Lat · Lt wrist radiograph.
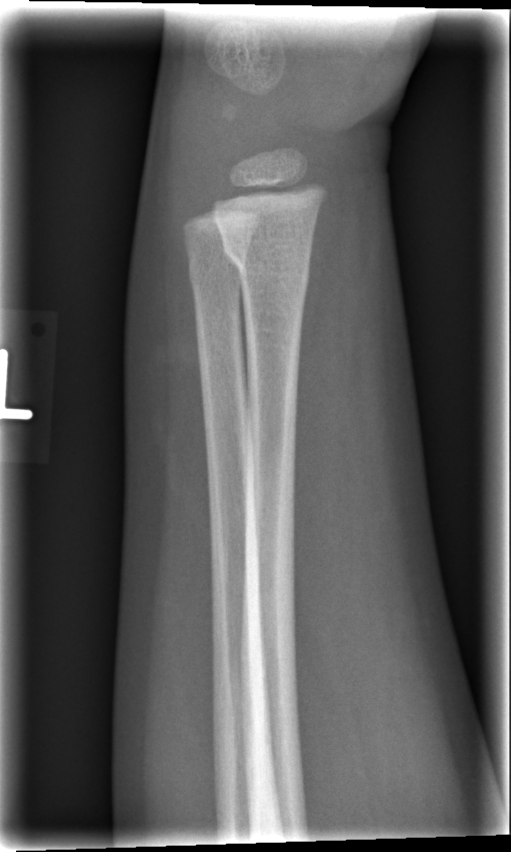
{"fracture": "[221, 238, 311, 286]; [181, 262, 252, 296]"}